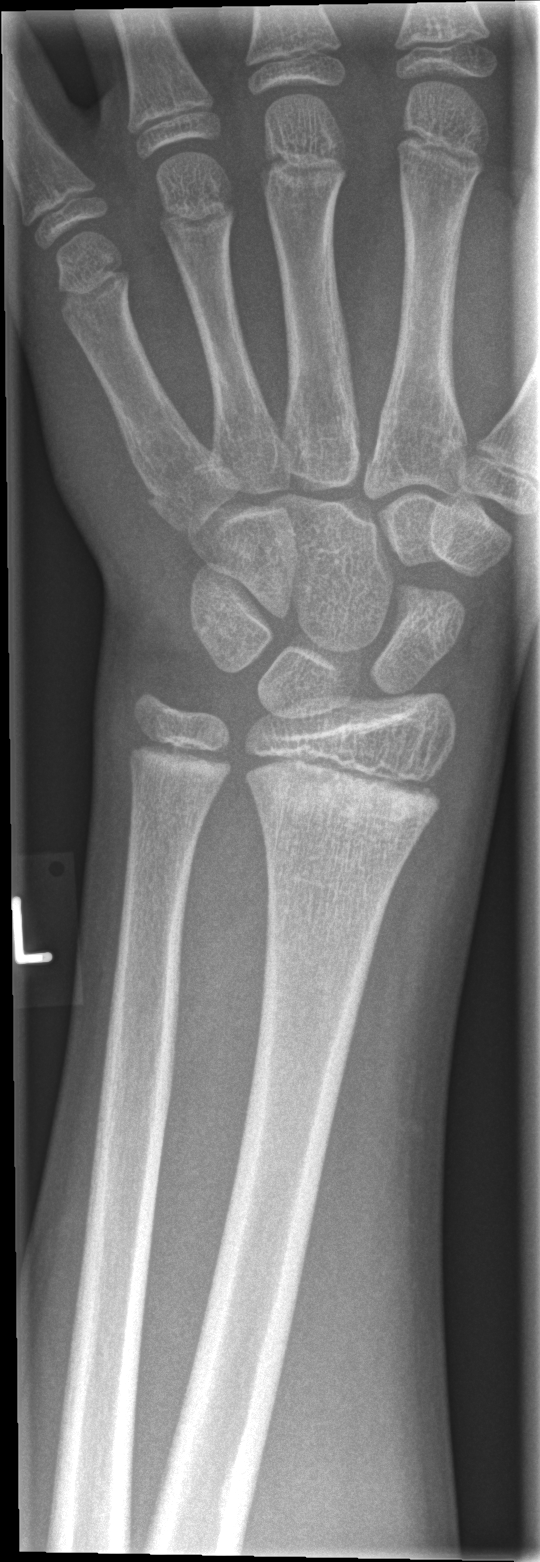

PA/AP projection, L pediatric wrist radiograph, 12.4y M.
ao: 23r-E/1
fracture: [x1=239, y1=746, x2=447, y2=841]